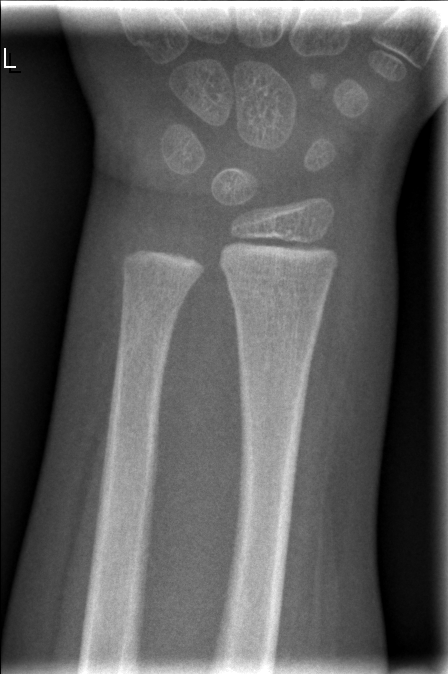
Left wrist radiograph; frontal view; female, 4.1 yo; initial study.
Q: What is the AO/OTA classification?
A: AO/OTA classification: 23r-M/2.1
Q: Fracture present?
A: Bone fracture identified at <222,269>-<325,330>